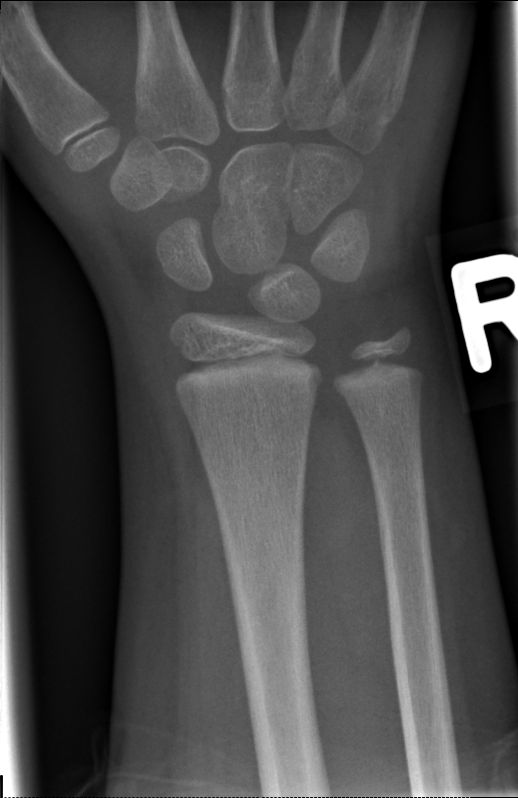 Rt plain radiograph of the wrist | PA projection | girl, 6.7 yo
No Fx annotated.